Right pediatric wrist radiograph · PA view: 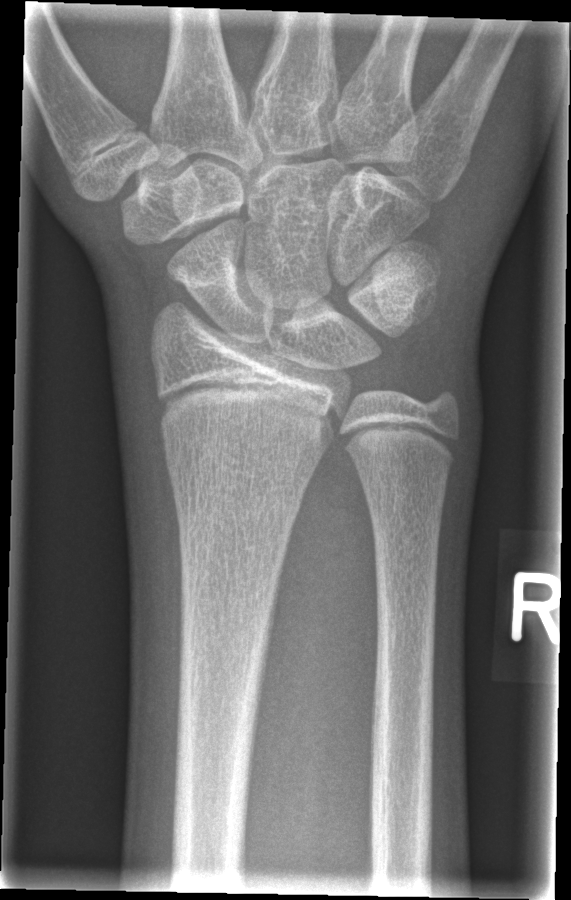 - Coordinates are [x1, y1, x2, y2] in image pixels.
- AO/OTA classification: 23r-M/2.1.
- Fracture: 173,485,305,539.